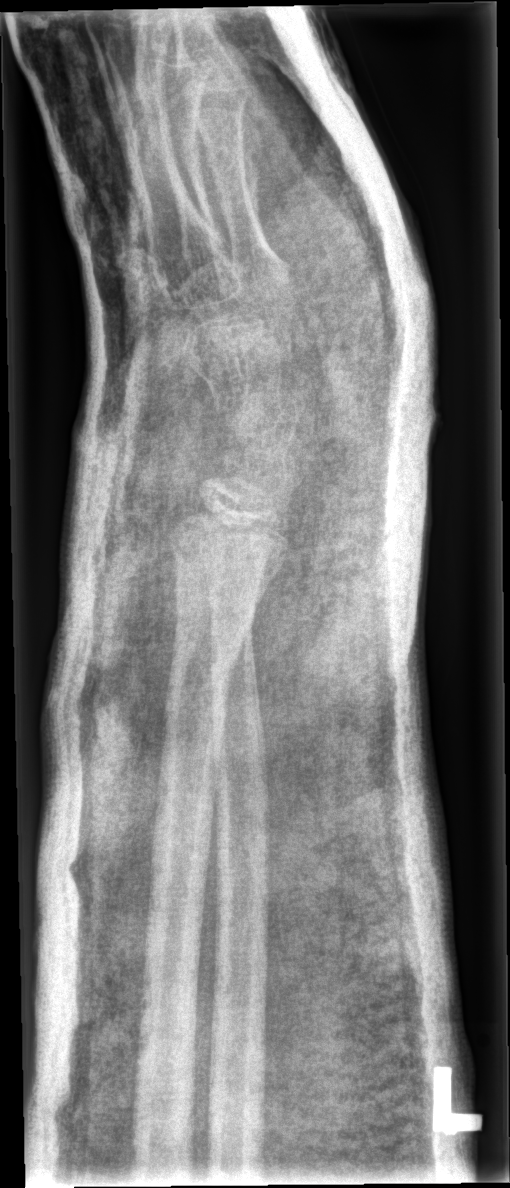

Lat view · left pediatric wrist radiograph · subsequent exam
• Fracture — bbox(159, 620, 251, 744).
• Fracture classified AO/OTA 23r-M/2.1.